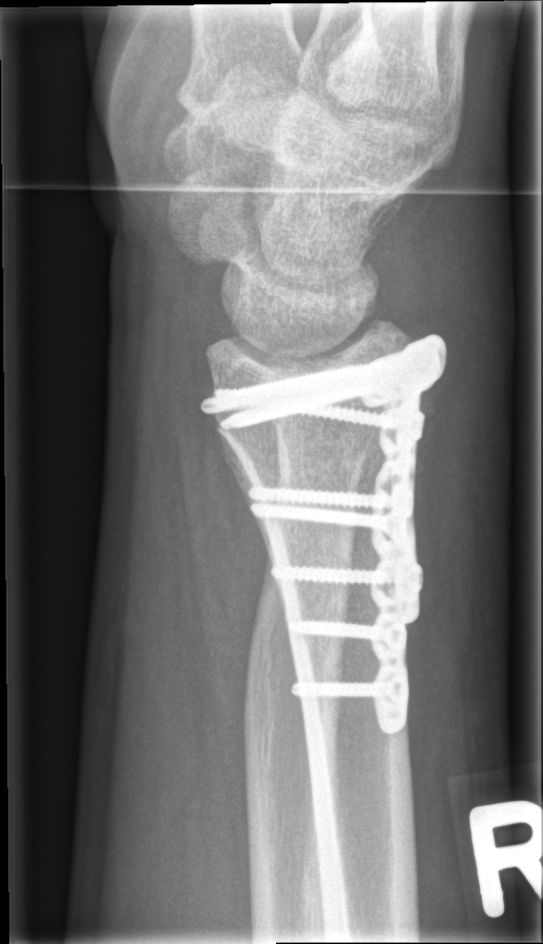

Right wrist X-ray | lateral view | boy, 15.9 yo | follow-up —
- Pixel coordinates, top-left origin, xyxy.
- Osteopenic.
- Fx: present but not clearly seen in this view.
- AO code 23r-M/3.1; 23u-E/7.
- One metallic hardware at (left=198, top=331, right=451, bottom=736).